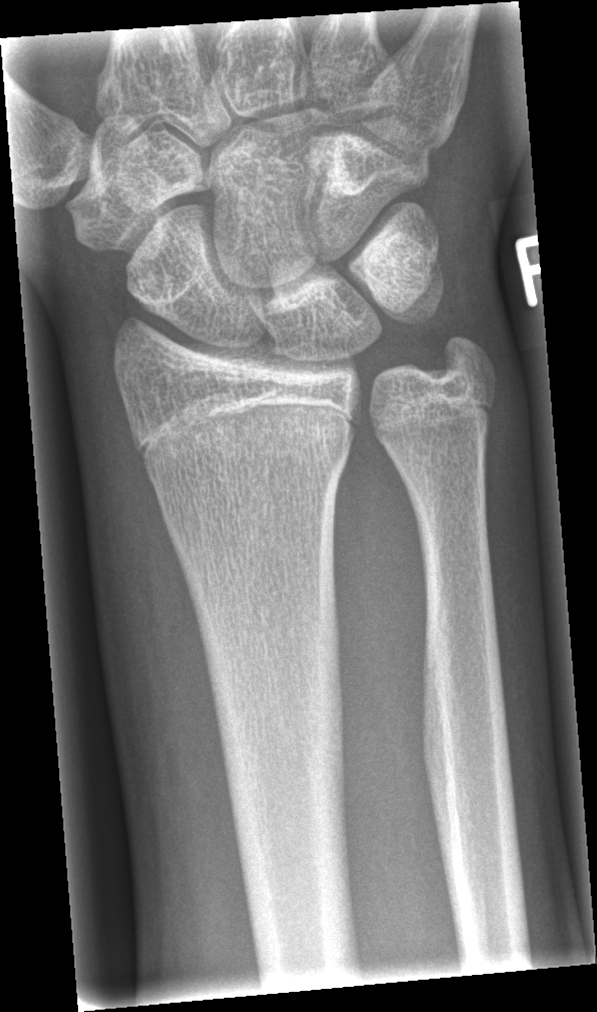

Frontal view | right wrist pediatric wrist radiograph | initial study | detector: Siemens:
Q: Any fracture seen?
A: Fx present but not clearly seen in this view